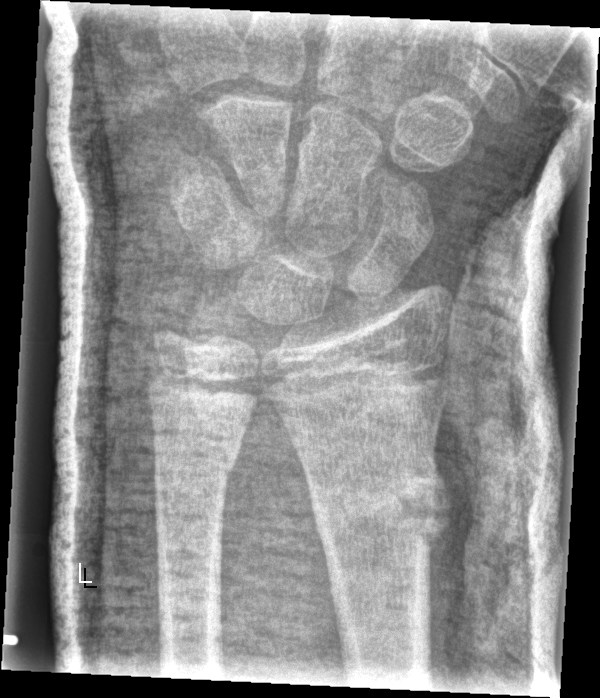
Left wrist pediatric wrist radiograph; AP; 12.5y M; 600 by 698 pixels:
(boxes as x1,y1,x2,y2 (top-left / bottom-right, pixel units))
Fracture = [306, 452, 455, 556] [146, 411, 243, 492]